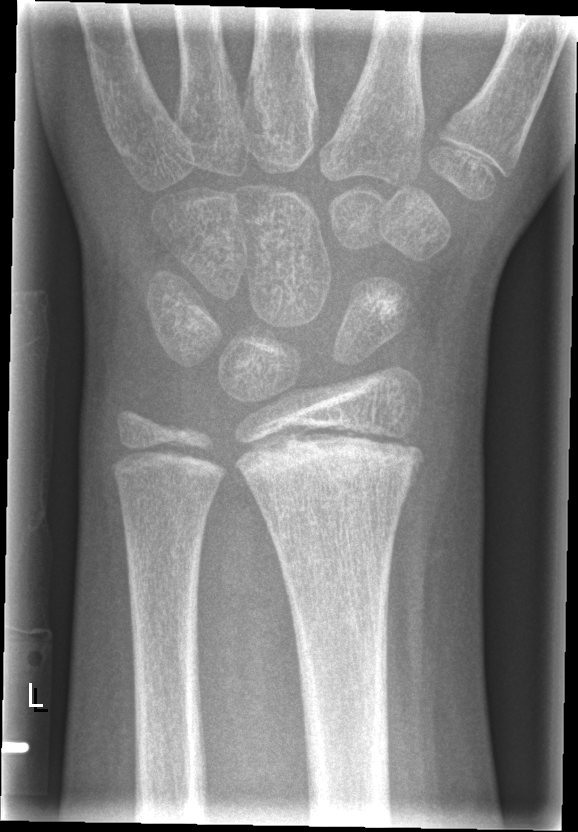
Lt pediatric wrist radiograph | AP projection | image width 83.2 mm:
(boxes as x1,y1,x2,y2 (top-left / bottom-right, pixel units))
fracture: 1 @ (230, 428, 429, 496)
AO classification: 23r-E/2.1
osteopenia: present